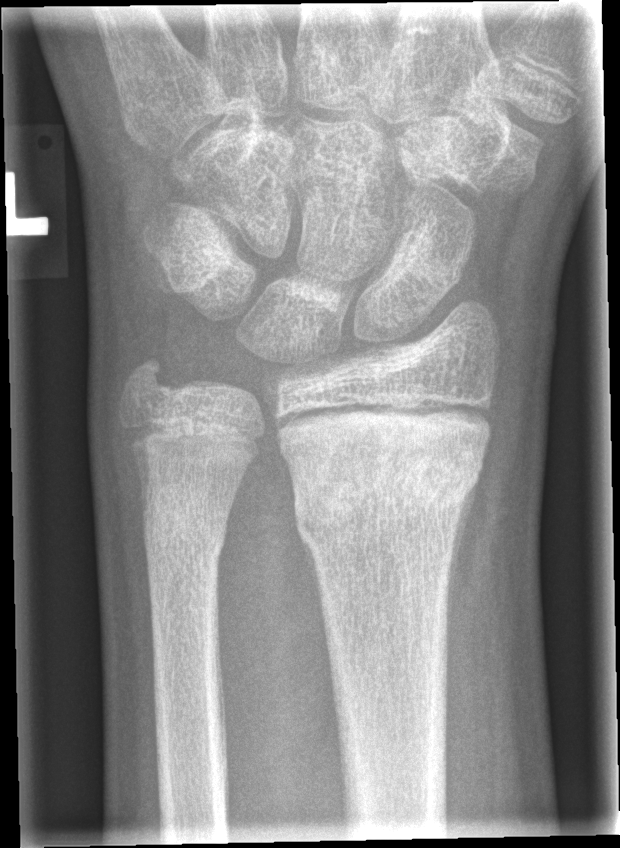

L pediatric wrist radiograph, frontal view, Siemens
Q: Bone density?
A: Osteopenic
Q: Is there periosteal reaction?
A: Periosteal thickening: (left=440, top=469, right=483, bottom=647)
Q: Locate any fractures.
A: Fracture identified at (left=291, top=410, right=491, bottom=564), (left=138, top=475, right=231, bottom=571), (left=117, top=346, right=180, bottom=415)